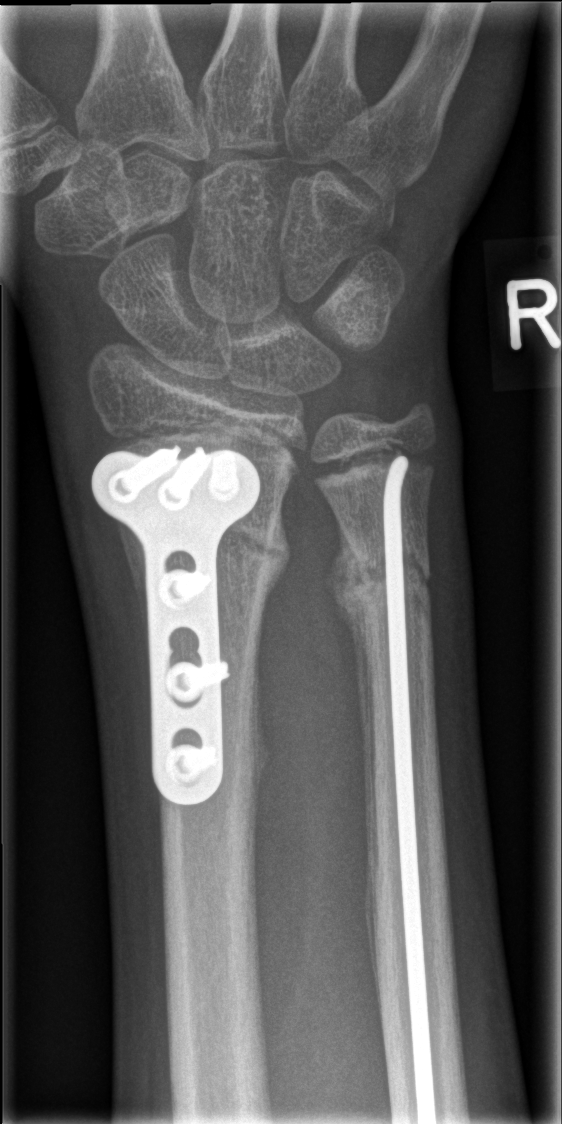 R wrist radiograph, AP view, 15.6y M, image size 562x1124.
Findings: Fracture identified at 330,536,426,617; 210,509,295,589. Two metallic hardware at 88,442,264,806; 380,453,442,1124.